Left wrist X-ray | lat view | acquired on Siemens.

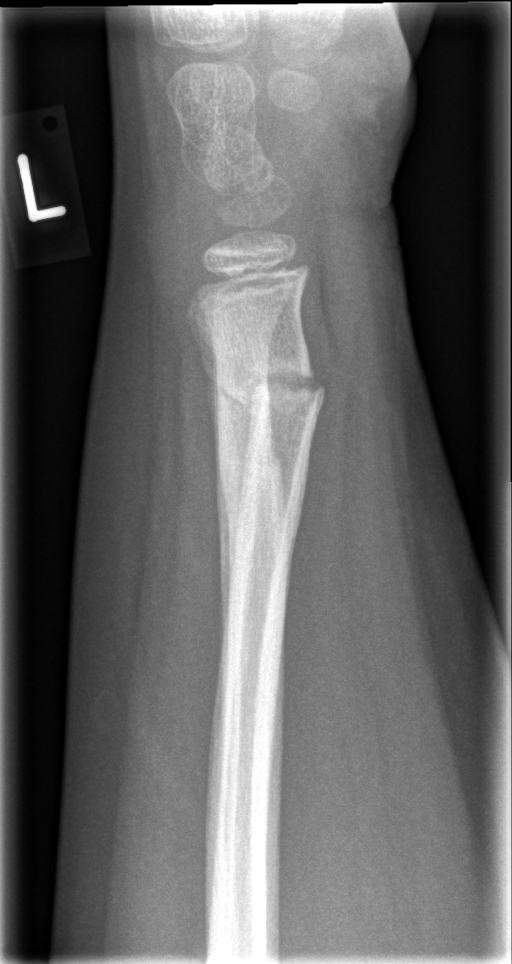 FINDINGS — (bounding boxes in image-pixel xyxy) AO/OTA classification: 23r-M/3.1; 23u-M/2.1. Osteopenic. One Fx at [x1=204, y1=357, x2=329, y2=426].